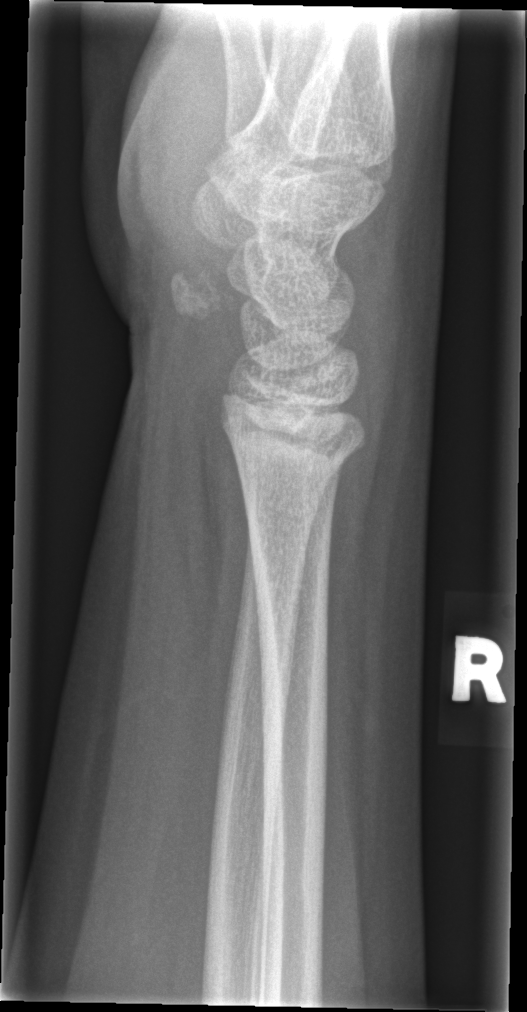
Right wrist plain radiograph of the wrist | lat view —
Pixel coordinates, top-left origin, xyxy.
Fx identified at [230, 434, 367, 522].
AO code 23r-M/2.1.